Lateral view | R pediatric wrist radiograph | initial study: 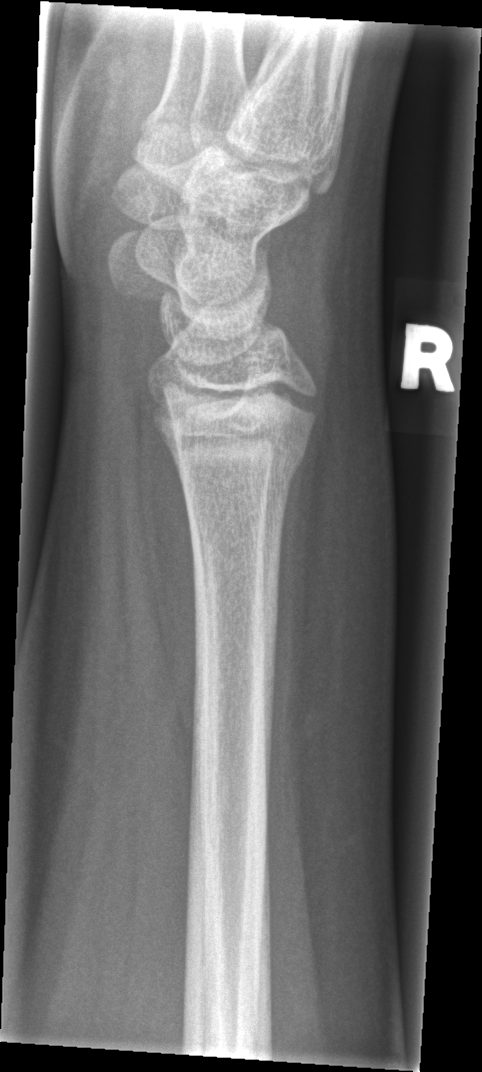

• Bone fracture identified at (left=168, top=426, right=312, bottom=499).